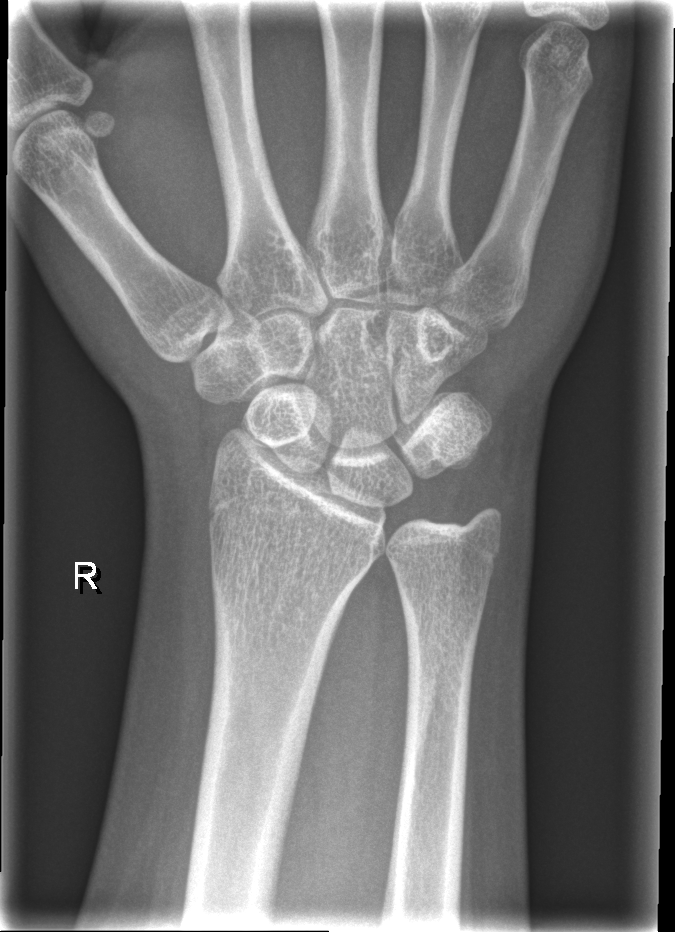
Frontal projection; right wrist X-ray; Siemens; 675 x 932 px
  fracture: none labeled